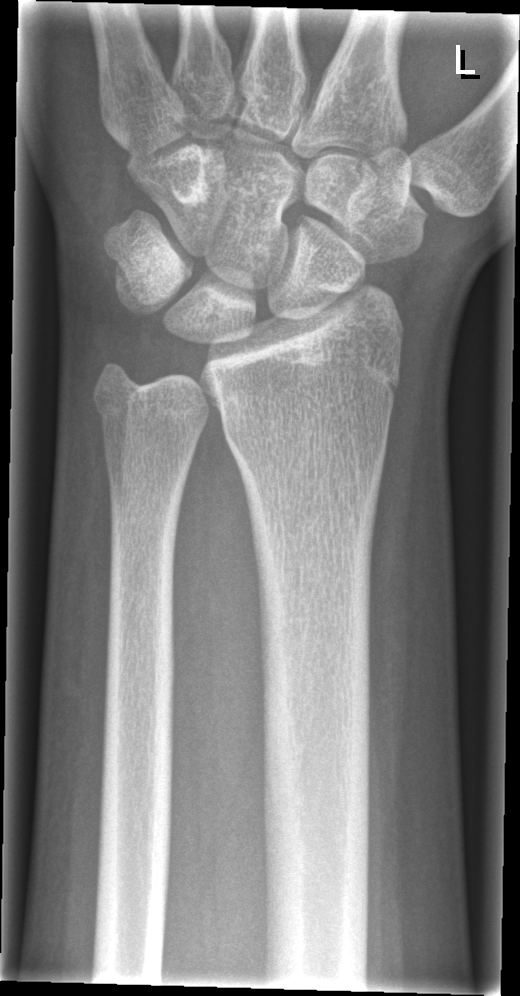

Left wrist X-ray, PA/AP view, pediatric patient (girl, age 15.8), presentation radiograph:
FINDINGS: No fracture labeled.